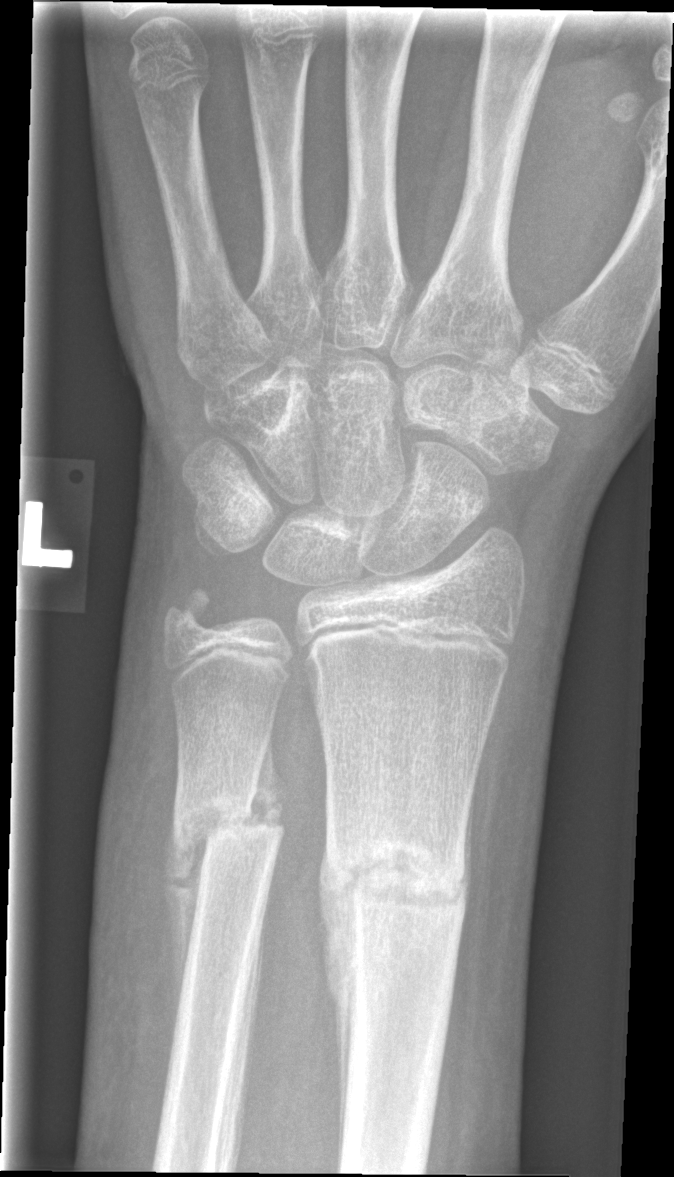 Left pediatric wrist radiograph; posteroanterior projection; 15.4y M; subsequent exam; acquired on Siemens; 97.1 mm image width; 674x1177 —
Q: Bone density?
A: Osteopenic
Q: What is the AO/OTA classification?
A: AO/OTA classification: 23-M/3.1; 23u-E/7
Q: Any periosteal thickening?
A: Periosteal thickening identified at (left=316, top=844, right=356, bottom=1168); (left=161, top=802, right=216, bottom=1015); (left=242, top=726, right=288, bottom=830); (left=463, top=780, right=476, bottom=899)
Q: Any fracture seen?
A: Fracture: (left=321, top=830, right=471, bottom=948) (left=164, top=788, right=287, bottom=858) (left=158, top=580, right=224, bottom=644)